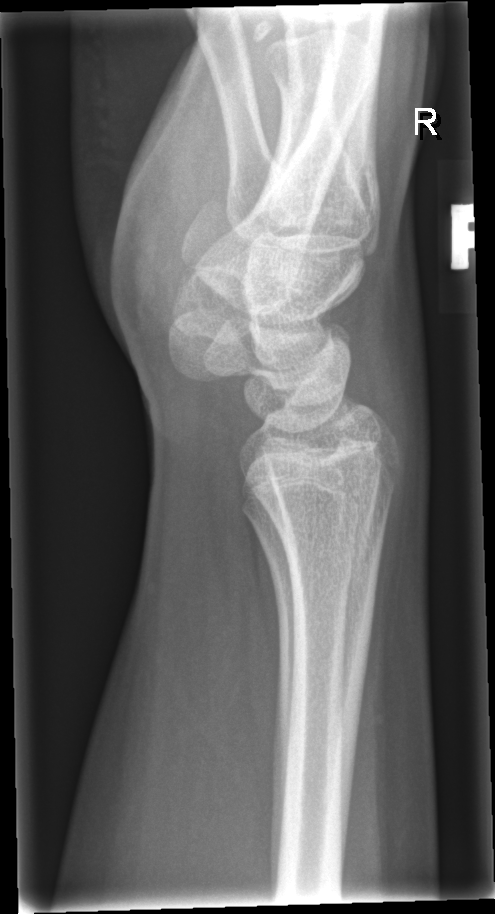 Right wrist radiograph · lateral · 15.7-year-old girl —
Fx: none labeled